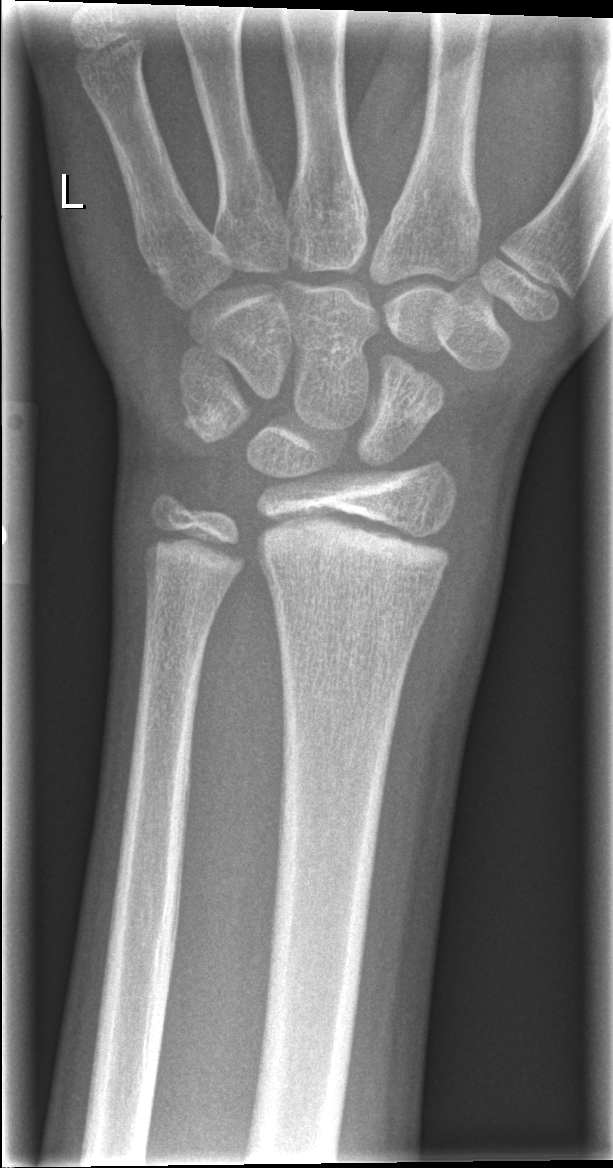 AP | left wrist plain radiograph of the wrist | 13.2y M | image size 613x1168 —
Q: What is the AO/OTA classification?
A: AO code 23r-E/2.1
Q: Locate any fractures.
A: Fx present but not clearly seen in this view